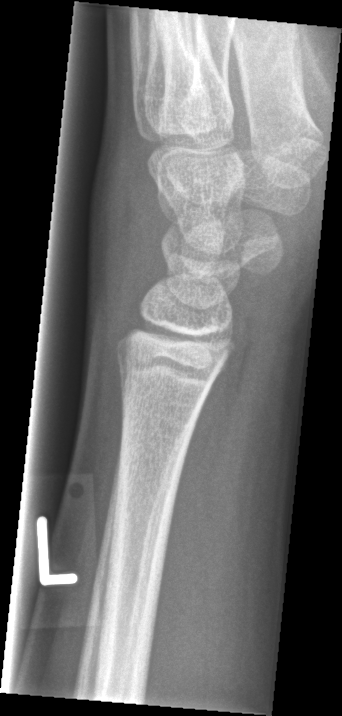 Lateral projection; Lt wrist radiograph; 10.3-year-old female; acquired on Siemens.
Bone fracture = none labeled